Lateral, left plain radiograph of the wrist.

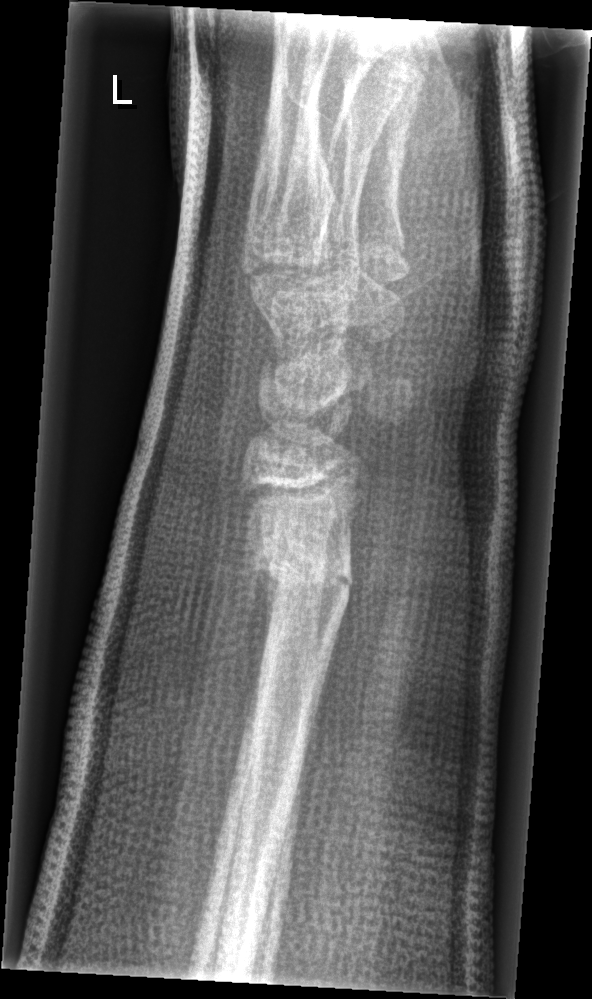

- Bone fracture — 246 536 356 614.
- AO/OTA classification: 23r-M/3.1; 23u-M/2..
- Periosteal new bone identified at 243 509 277 748.